Lateral view; left wrist radiograph.
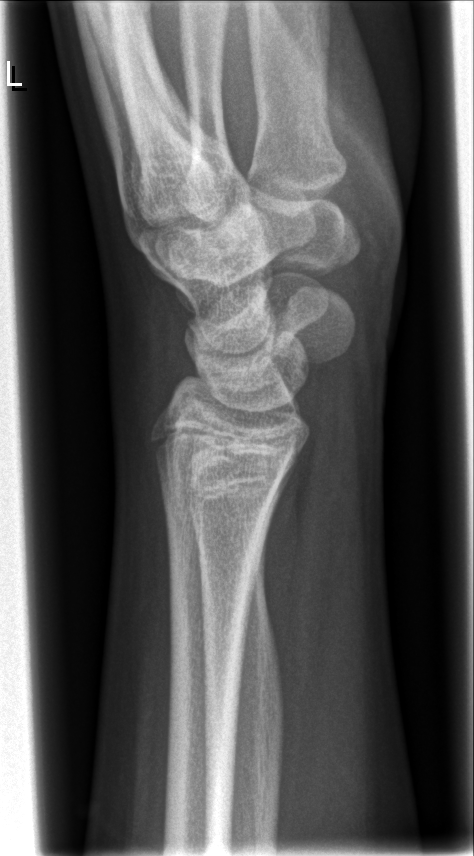
* Fracture: none labeled.